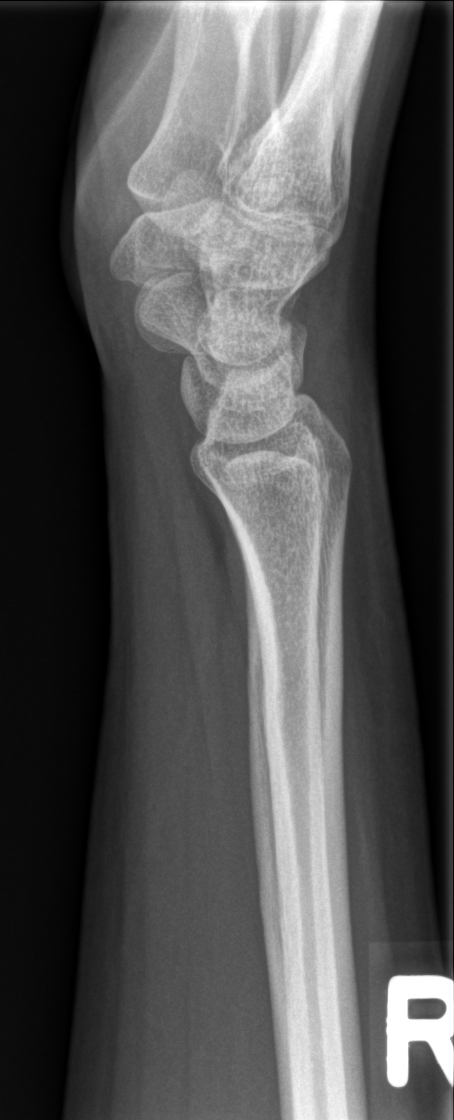
Lateral | right wrist radiograph —
FINDINGS — No fracture annotation.